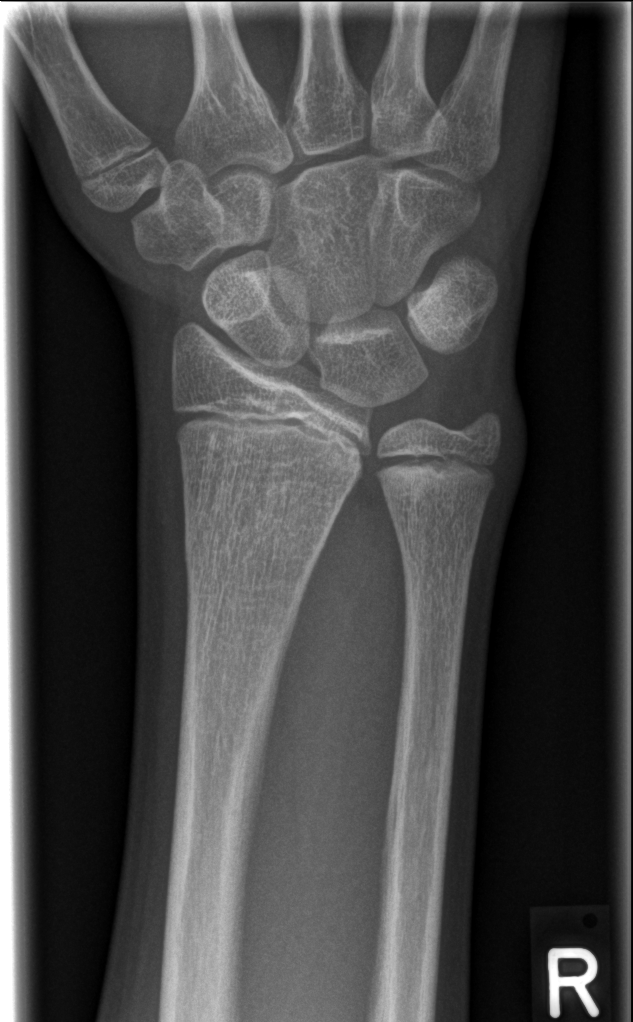

Right wrist radiograph · PA/AP view.
Boxes as x1,y1,x2,y2 (top-left / bottom-right, pixel units).
Bone fracture: bbox(178, 479, 338, 586).